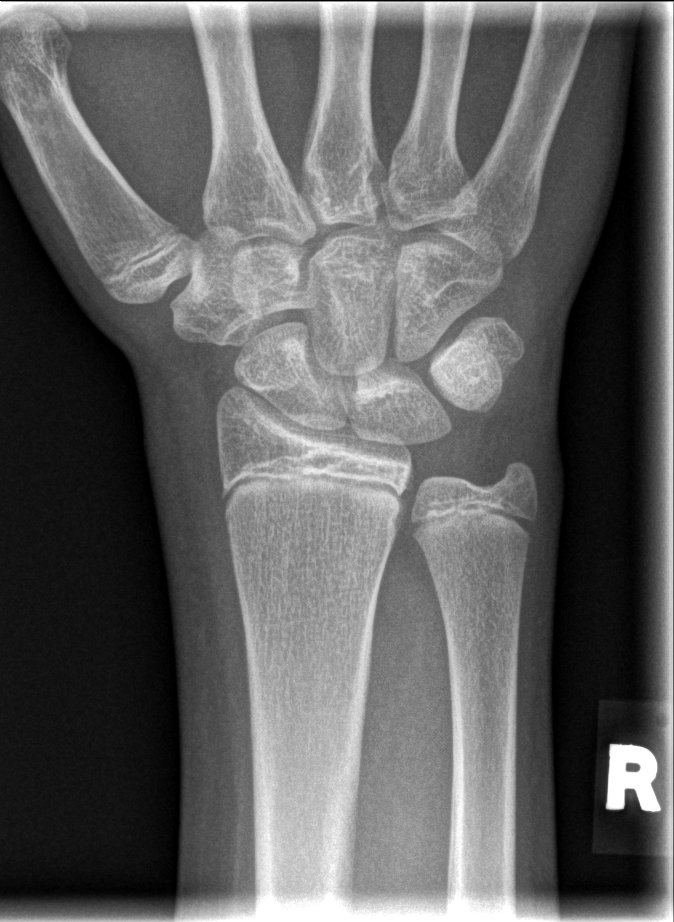

PA · right wrist X-ray
FINDINGS — No fracture annotation.